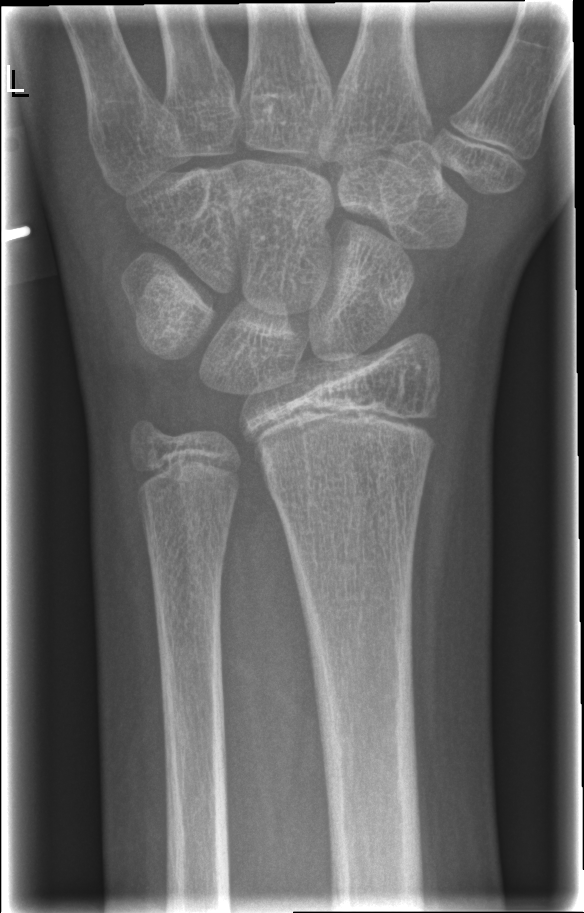 Left wrist X-ray, posteroanterior, 14.6y M —
bone fracture: none labeled